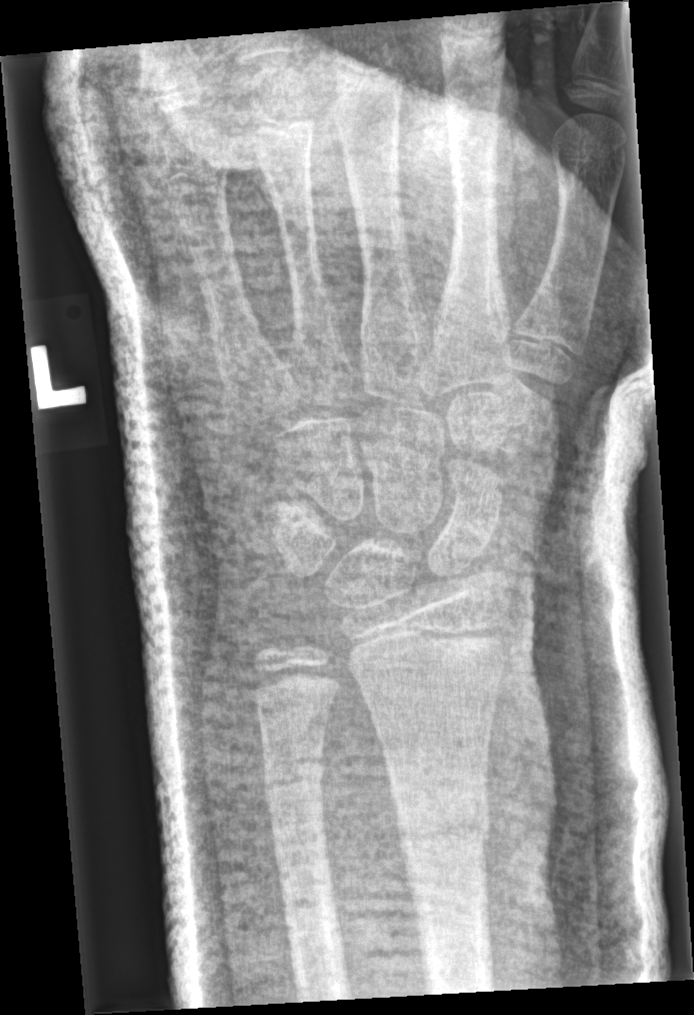 L wrist X-ray | PA/AP projection | follow-up study | in cast
- Pixel coordinates, top-left origin, xyxy.
- Two bone fractures at <388,787>-<494,857>; <259,747>-<334,798>.